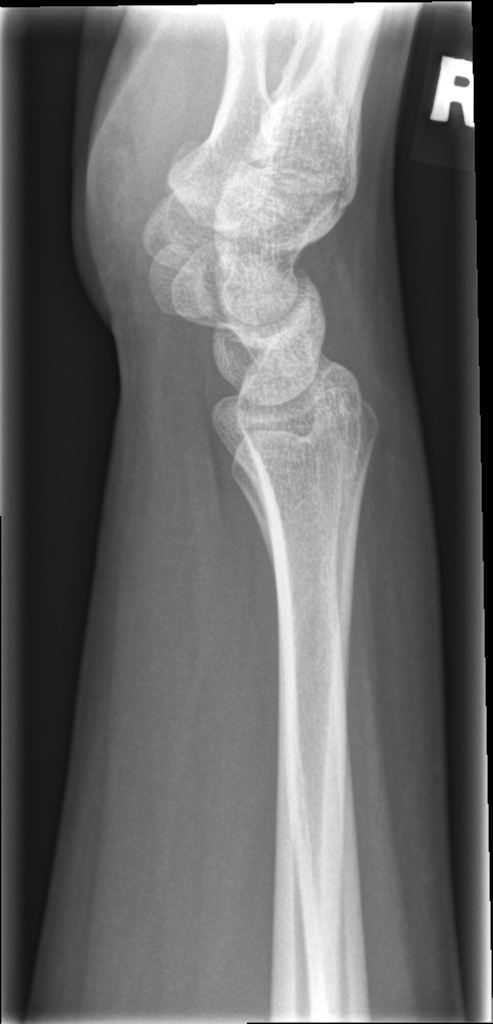 Rt wrist radiograph | lateral projection | Siemens
Fracture: none labeled.